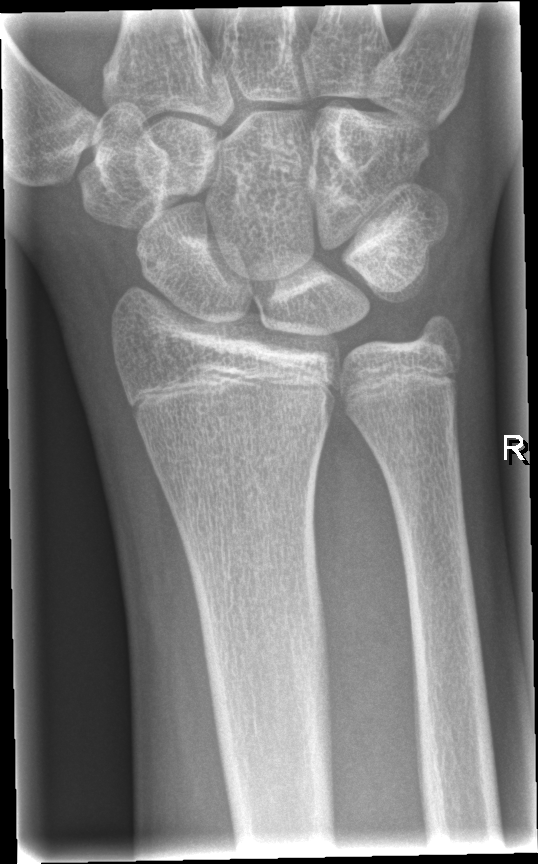
PA projection, right wrist plain film:
Bone fracture: present but not clearly seen in this view